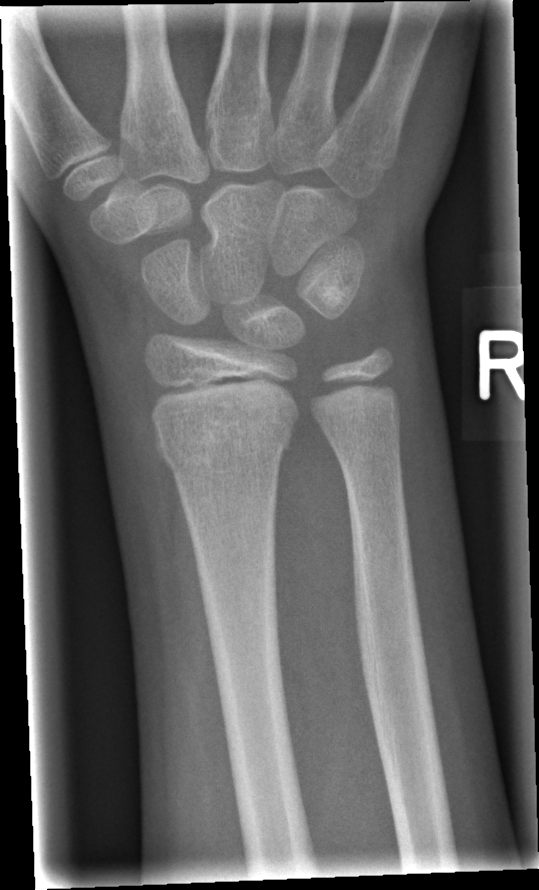
AP projection · Rt pediatric wrist radiograph —
FINDINGS: AO code 23r-M/3.1. Fracture: [153, 400, 296, 466].